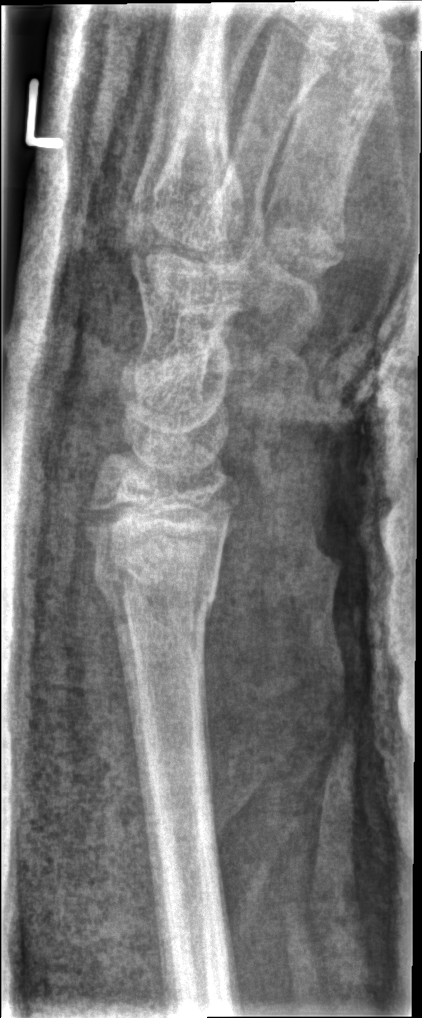
Lat projection; L wrist plain film; 11.3y F; follow-up study; detector: Siemens —
(boxes as x1,y1,x2,y2 (top-left / bottom-right, pixel units))
Q: Fracture present?
A: Fracture — 88,538,224,626
Q: AO code?
A: AO code 23-M/3.1